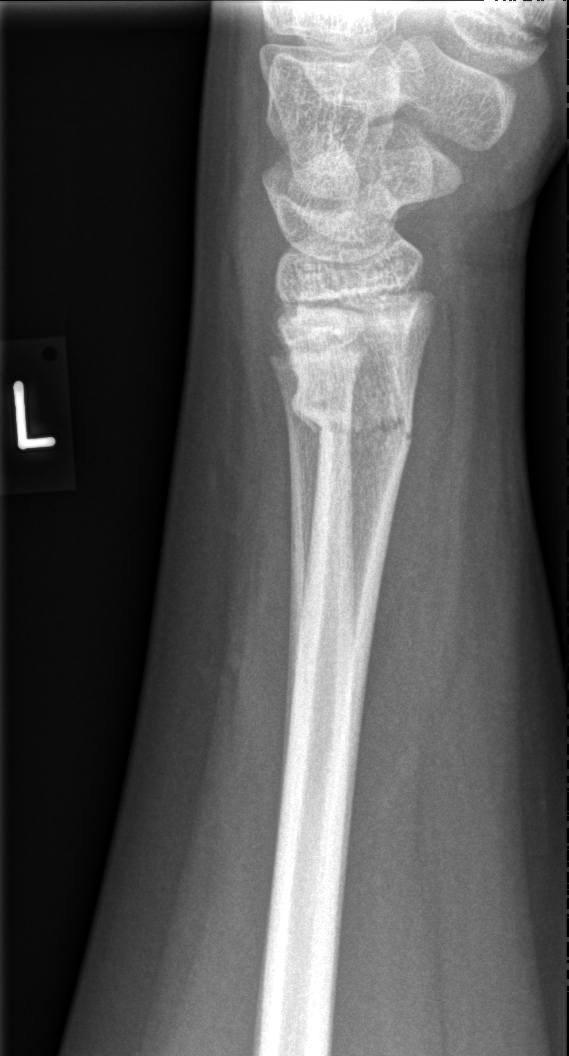 Lt wrist X-ray · lat projection · boy, 13.5 yo —
Fracture classified AO/OTA 23r-M/3.1; 23u-E/7. Bone fracture identified at 286 379 420 456.